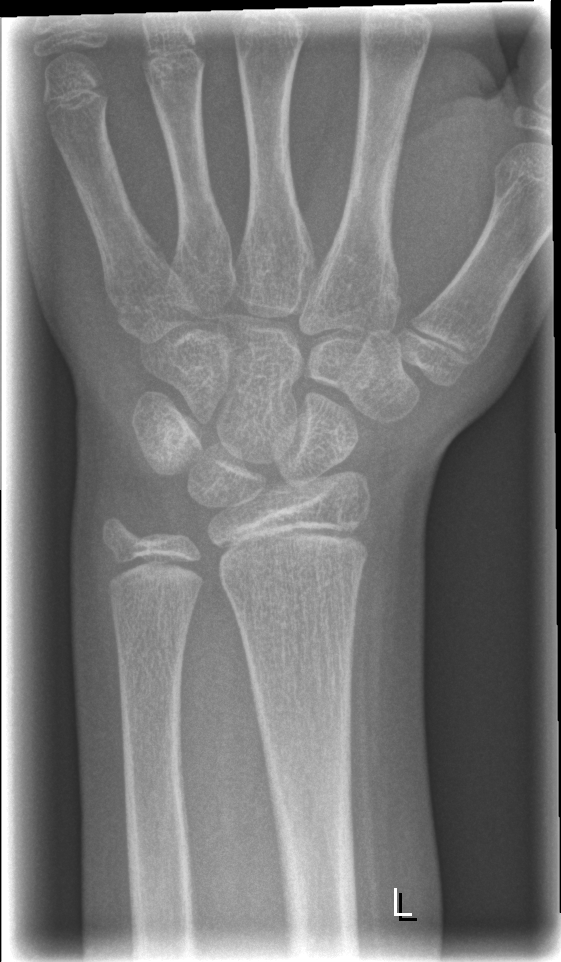

Frontal view, Lt plain radiograph of the wrist, pediatric patient (female, age 10.9):
Fracture: none labeled.